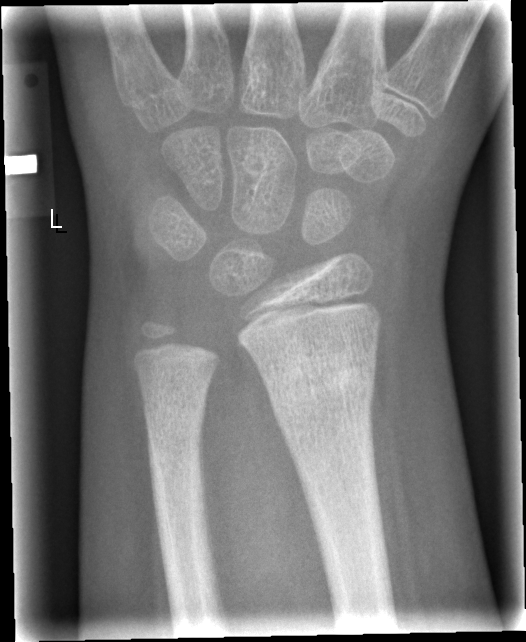 Frontal view, Lt wrist radiograph, follow-up:
bone fracture: 1 @ [x1=264, y1=344, x2=379, y2=429]